L plain radiograph of the wrist, PA/AP view, 13.5y M, image size 710x980

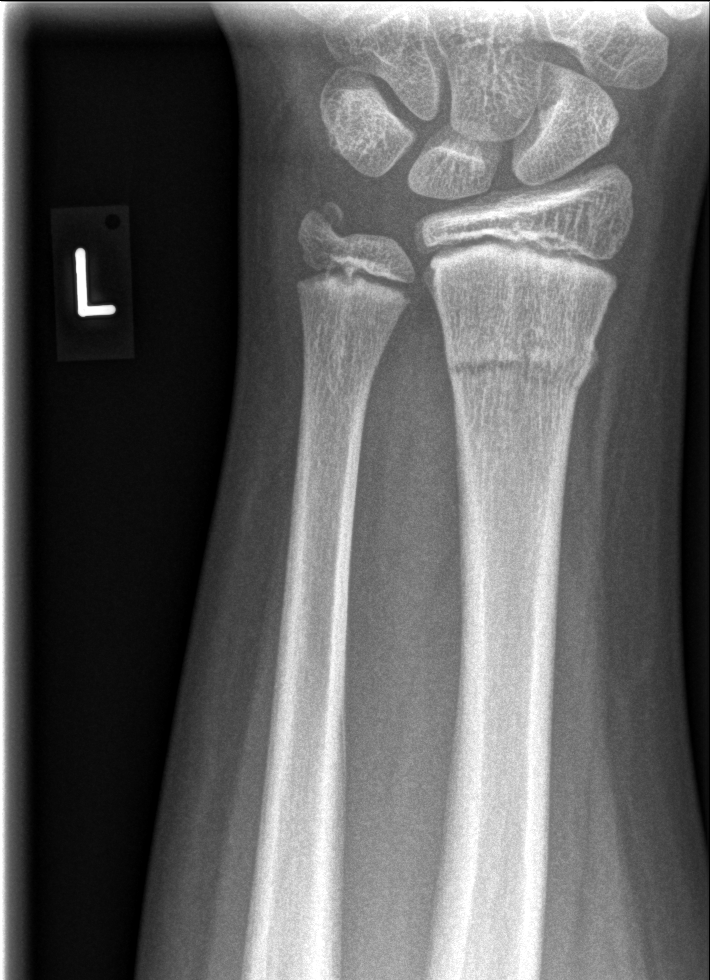 (bounding boxes in image-pixel xyxy)
AO/OTA = 23r-M/3.1; 23u-E/7
Fx = [438, 314, 600, 398], [294, 192, 356, 257]